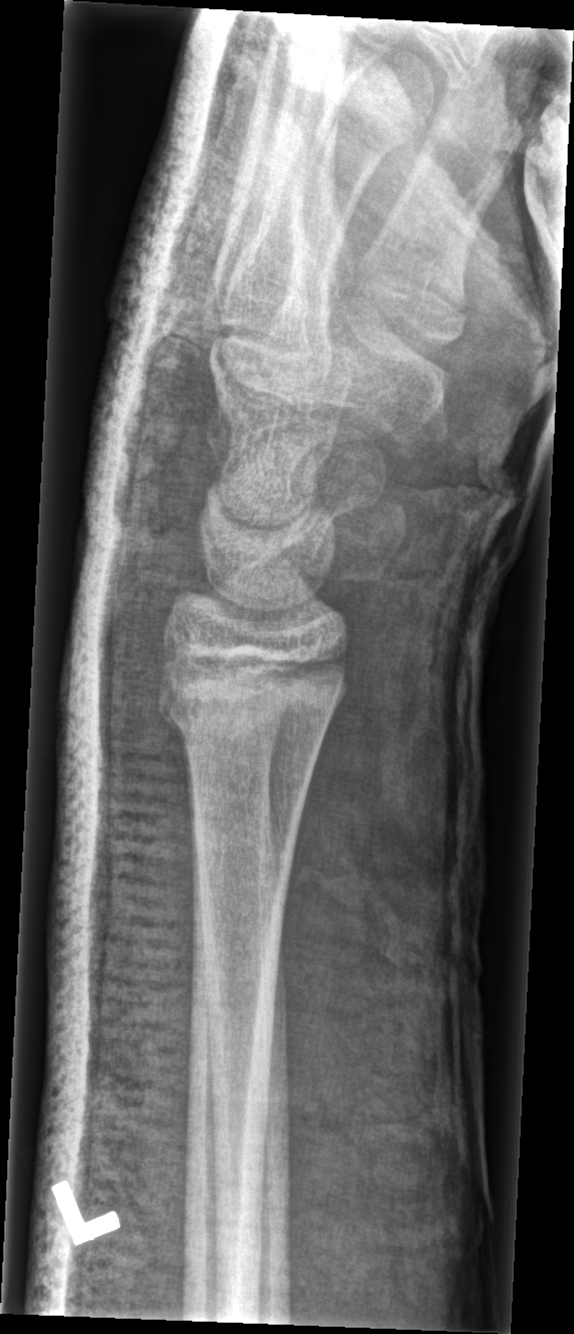

Lat view · left wrist pediatric wrist radiograph · pediatric patient (boy, age 14.3) · follow-up study · cast present · image size 574x1334 —
Fx — [155, 640, 346, 752]. Fracture classified AO/OTA 23r-E/2.1.